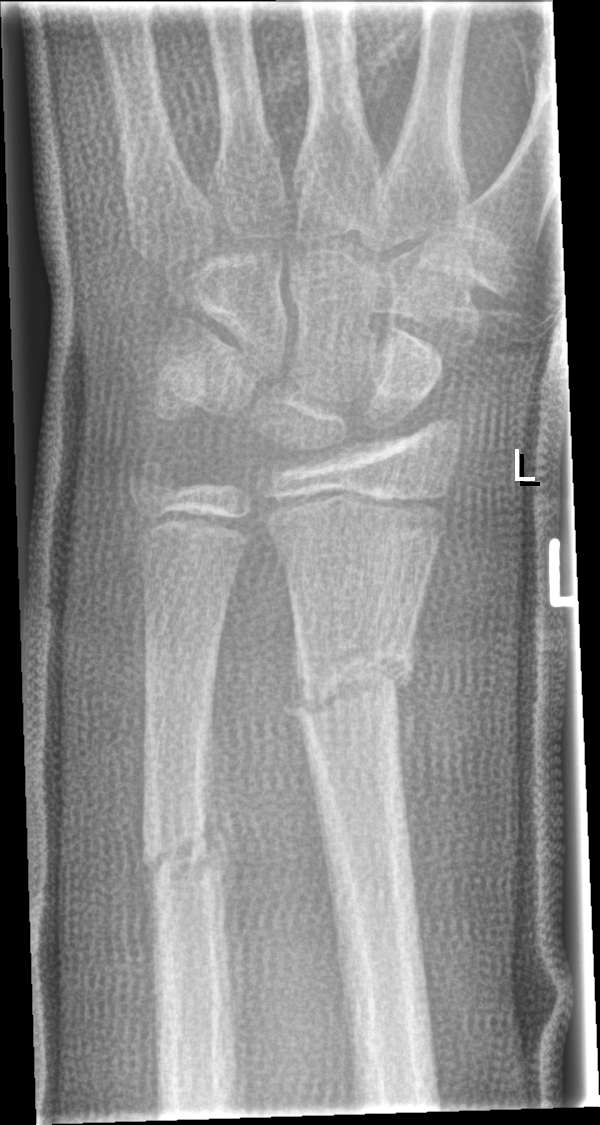

Lt wrist plain film; PA; pediatric patient (boy, age 12.8) —
Bone fracture: 286 637 417 728
  136 818 225 888
  124 451 185 511. Fracture classified AO/OTA 23r-M/3.1; 22u-D/4.1; 23u-E/7.